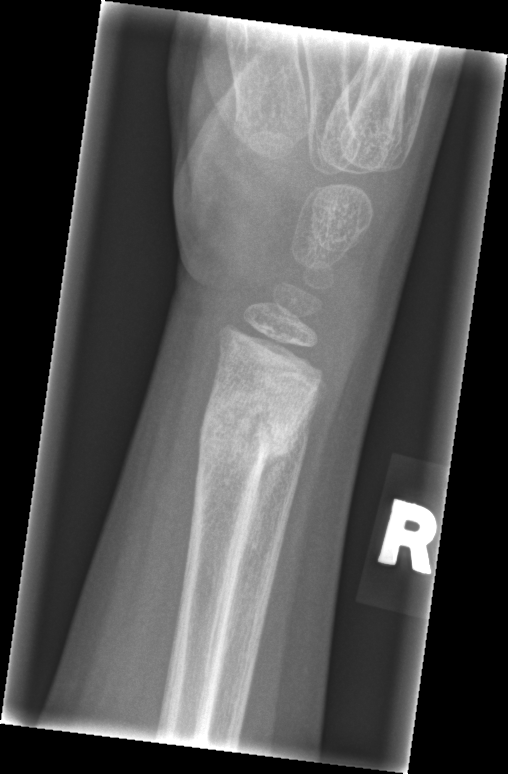 R pediatric wrist radiograph; lat; 5.2y M:
• Bone fracture — bbox(189, 396, 305, 478).
• Reduced bone mineral density.
• Periosteal reaction identified at bbox(235, 451, 293, 573).